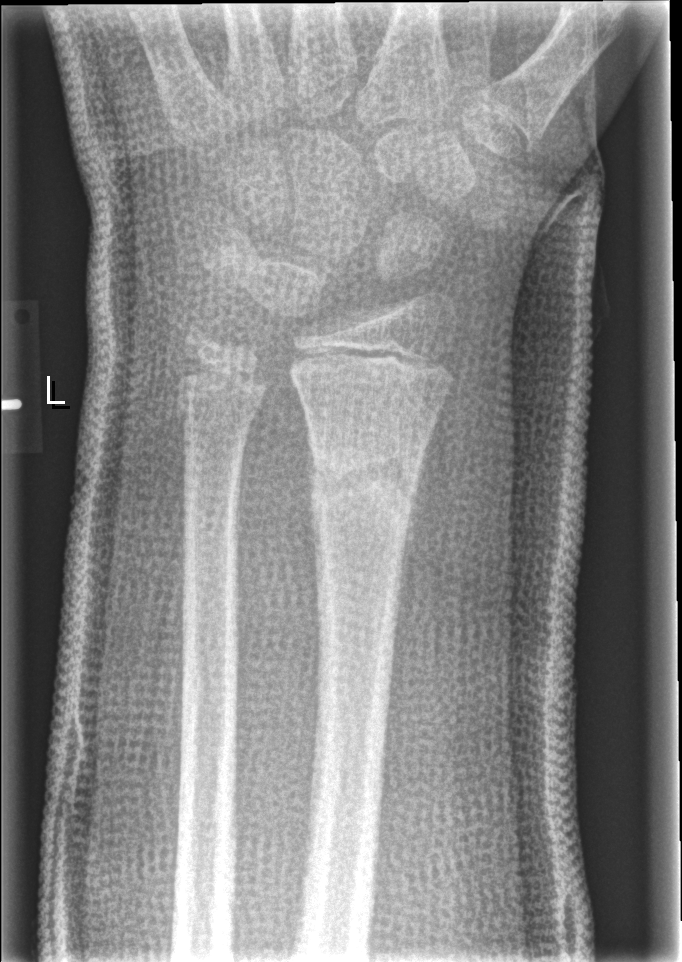
Lt wrist radiograph | PA view | in cast | 98.2 mm image width | 682 by 962 pixels —
AO/OTA: 23r-M/3.1
Bone fracture: 1 @ 305,446,426,524